Lt wrist X-ray · lateral view · follow-up · in cast:
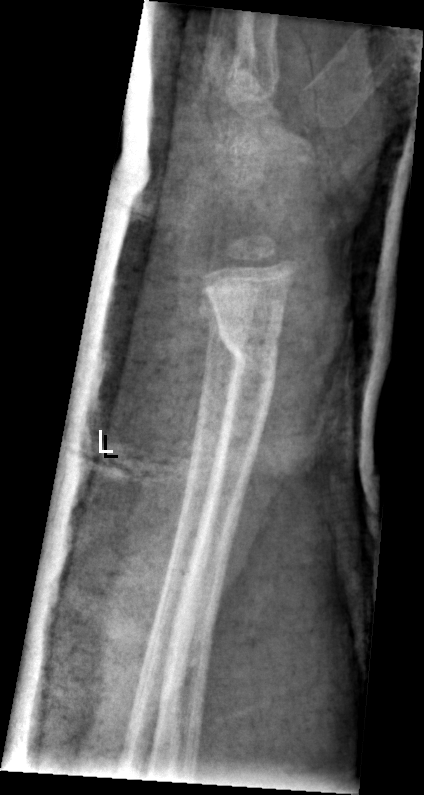
- Bounding boxes in image-pixel xyxy.
- AO code 23r-M/3.1; 23u-M/2.1.
- Fracture: (left=213, top=319, right=284, bottom=387).